Rt wrist XR; lat.

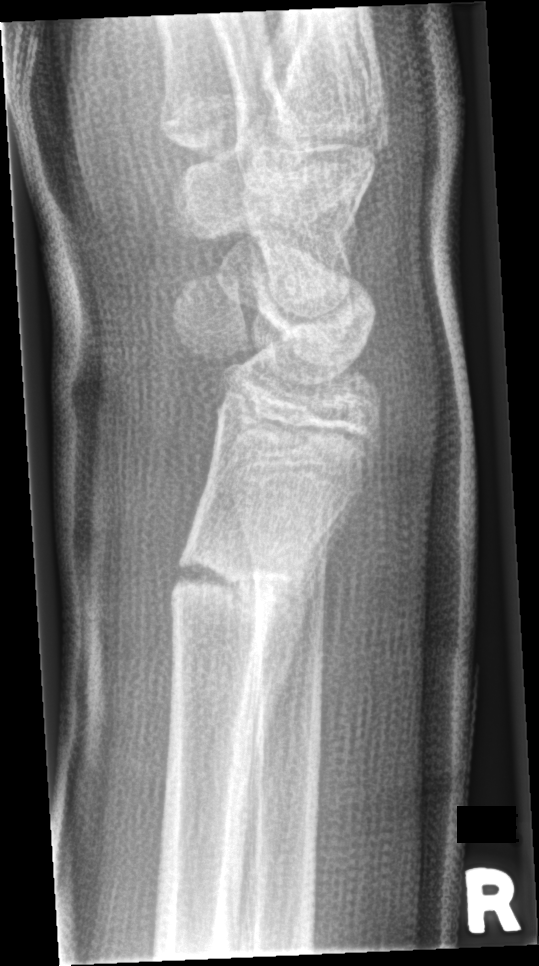
bone fracture: 1 @ 166 540 300 638
periosteal thickening: 1 @ 248 469 368 798